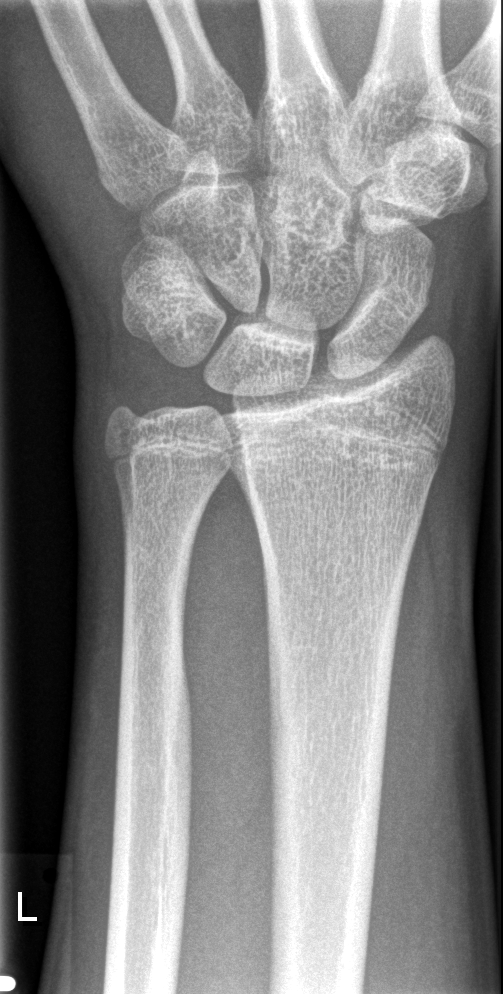
PA projection; left wrist plain radiograph of the wrist; 16-year-old male; index exam
Fracture: none labeled.